Right wrist X-ray; posteroanterior view; 662 by 988 pixels

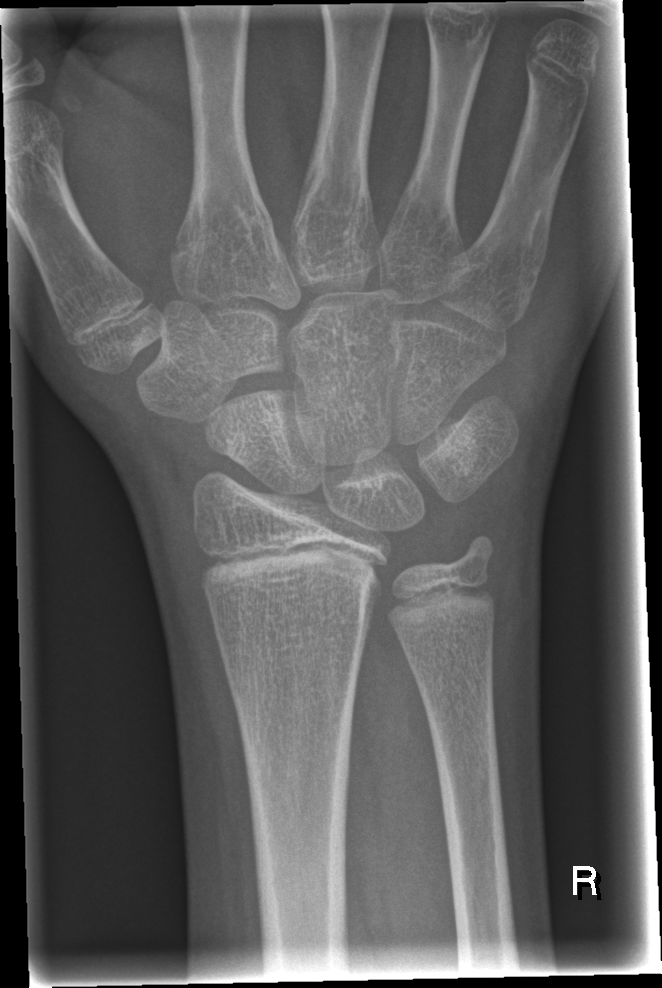 No fracture labeled.